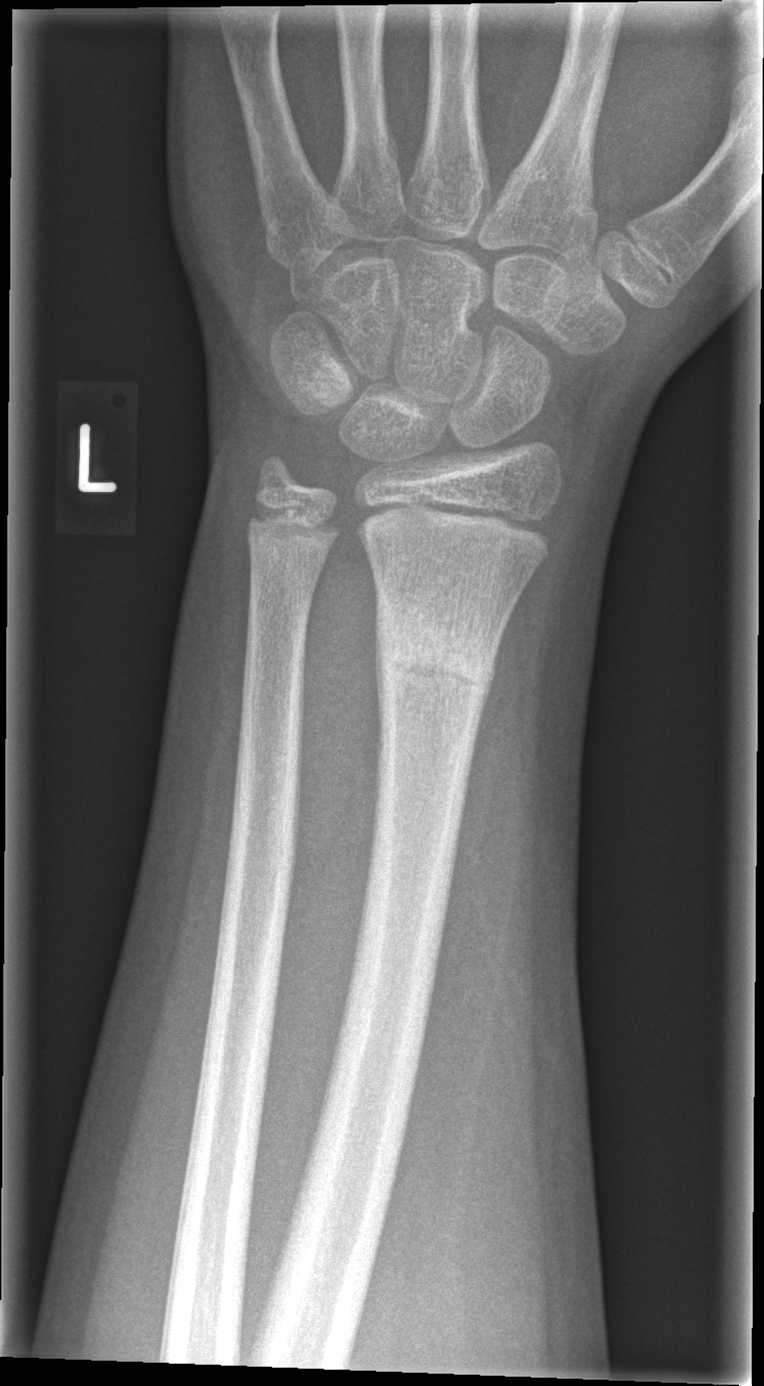
Posteroanterior | left wrist XR.
Bone fracture — 372,603,498,697.
Periosteal new bone: 375,594,384,772.